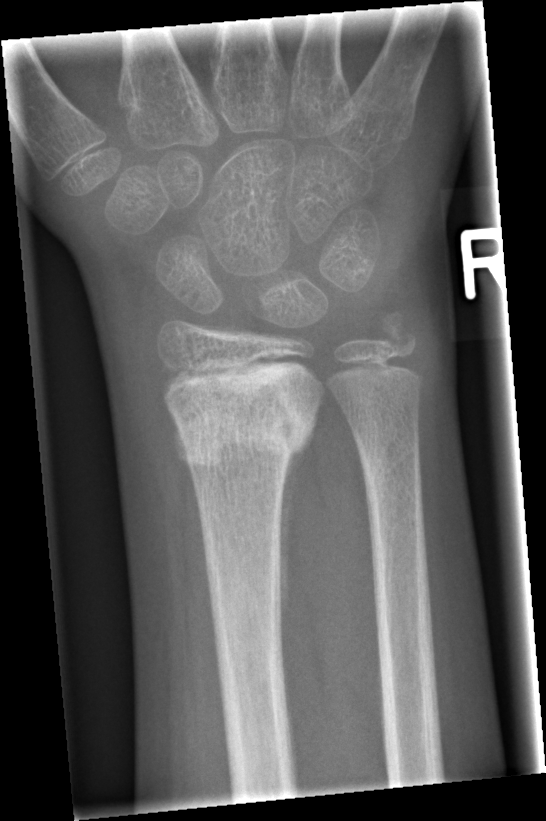 Right plain radiograph of the wrist | AP projection | 7.7-year-old female | 546x821
FINDINGS: (coordinates are [x1, y1, x2, y2] in image pixels) AO/OTA classification: 23r-M/3.1; 23u-E/7. Two Fx at 170 374 318 472; 370 304 425 363. Osteopenia. Periosteal new bone: 277 443 302 628.